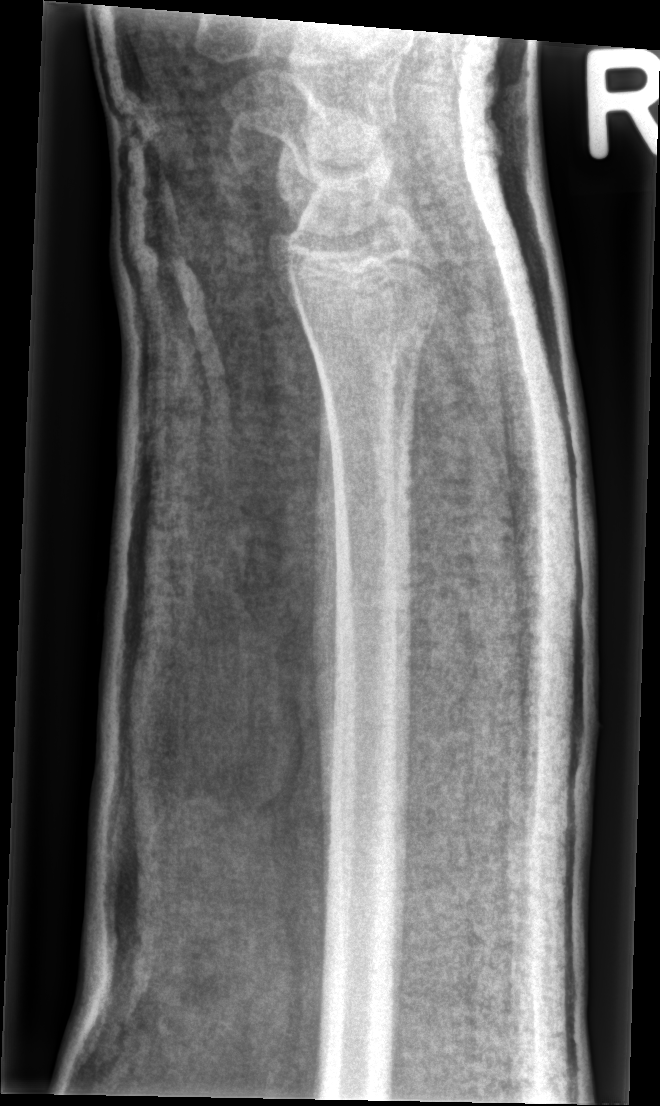

Lateral view, R wrist plain film, 95.0 mm image width.
* Fx — [x1=295, y1=295, x2=442, y2=372].
* AO code 23r-M/2.1.